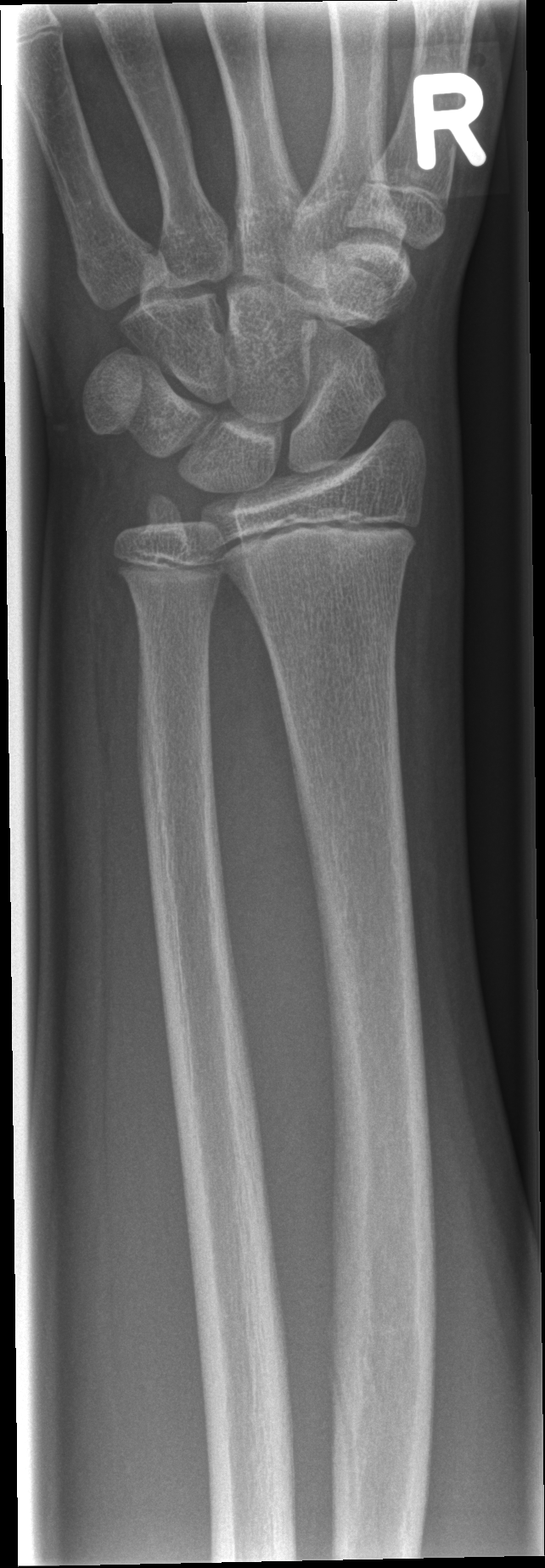 Right wrist XR | AP projection | 12.8-year-old boy | initial study:
Bone fracture: [x1=235, y1=533, x2=423, y2=582]